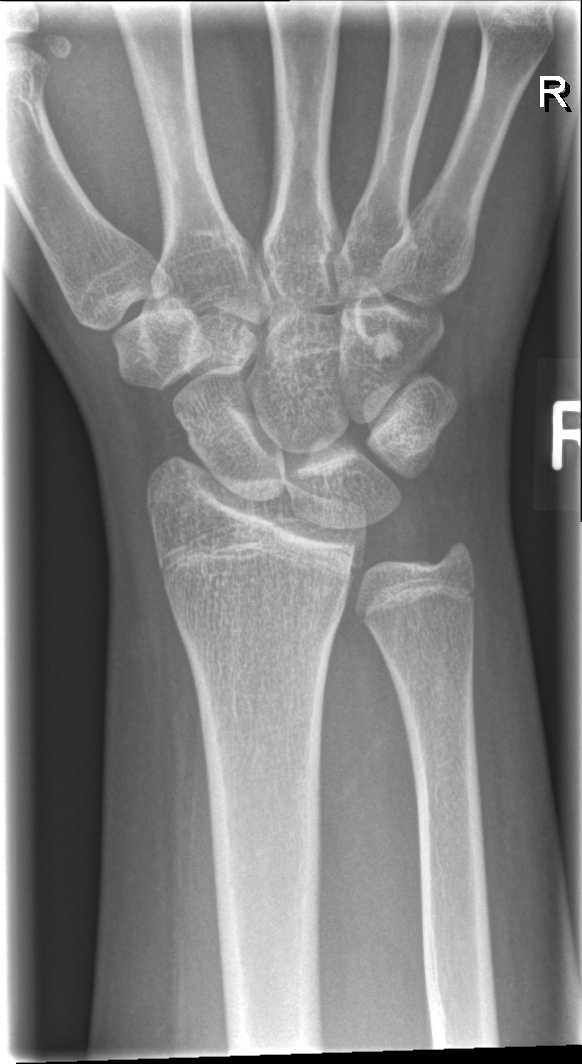 AP | right wrist plain film.
bone fracture = none labeled
focal bone lesion = 1 @ bbox(369, 328, 404, 361)